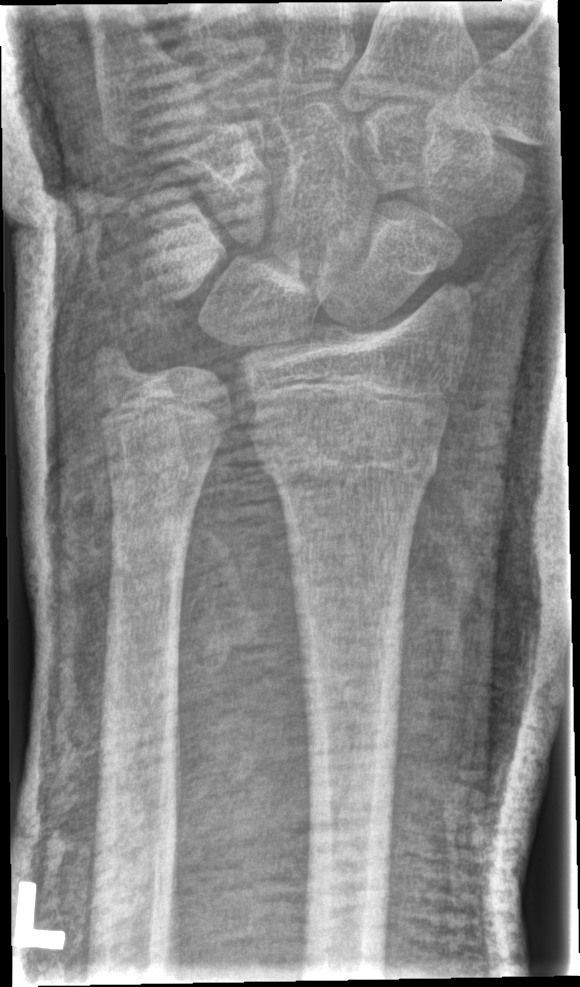

PA projection; Lt plain radiograph of the wrist; follow-up study; in cast; acquired on Siemens.
ao: 23r-M/3.1; 23u-E/7
fracture: [x1=251, y1=425, x2=442, y2=497]